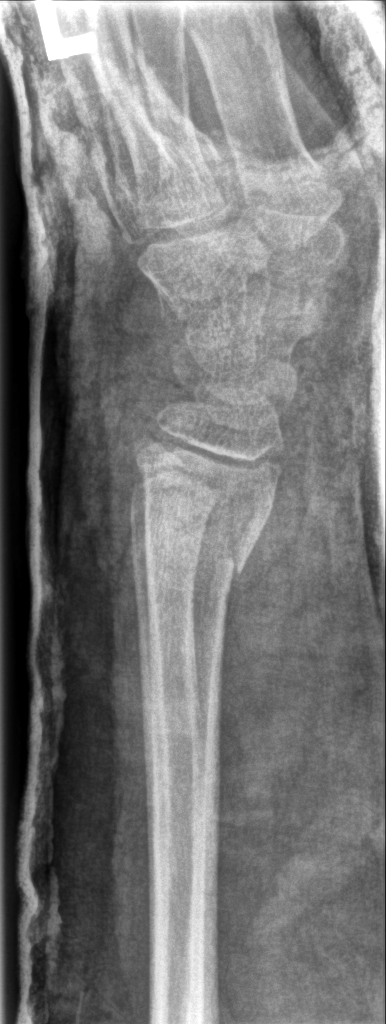
Left wrist radiograph · lateral —
One Fx at [128, 509, 261, 589].
AO code 23r-M/2.1.